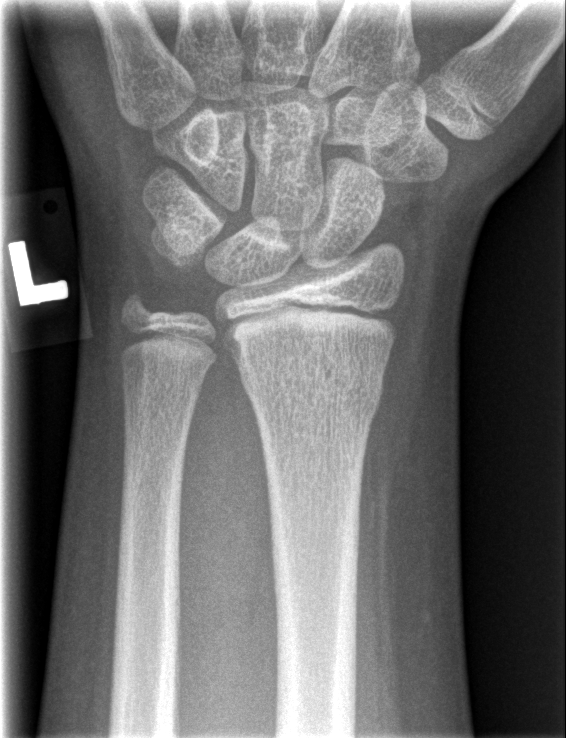
L wrist XR · posteroanterior · female, 9.9 yo · index exam · image size 566x738.
{"_coords": "coordinates are [x1, y1, x2, y2] in image pixels", "fracture": "1 @ (237, 347, 384, 426)", "ao": "23r-M/2.1"}